Right pediatric wrist radiograph · AP projection · 1092x1092

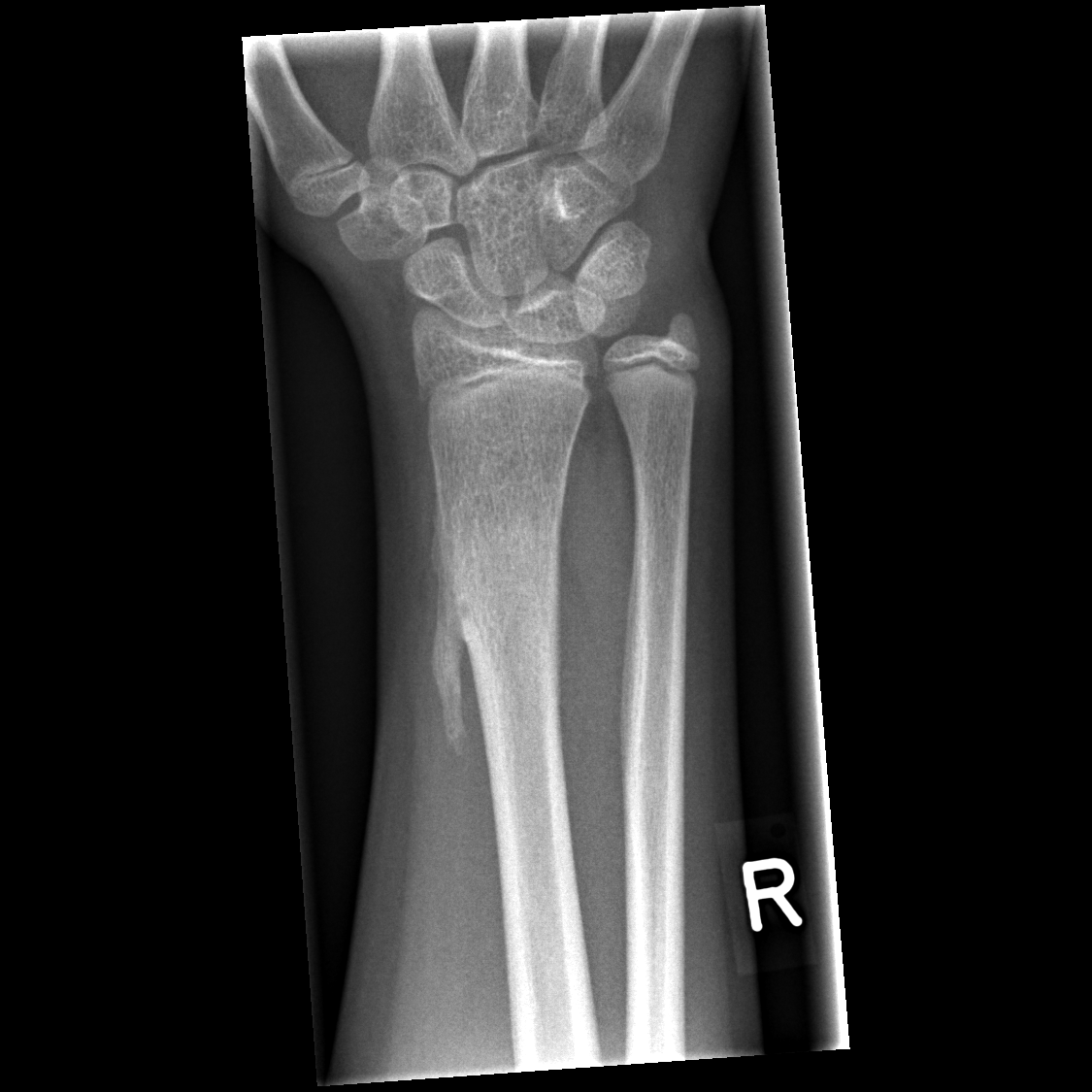

(bounding boxes in image-pixel xyxy)
Fx: none labeled
bone variant: 1 @ (423, 471, 572, 759)